Right wrist pediatric wrist radiograph | AP projection | girl, 7 yo | index exam. 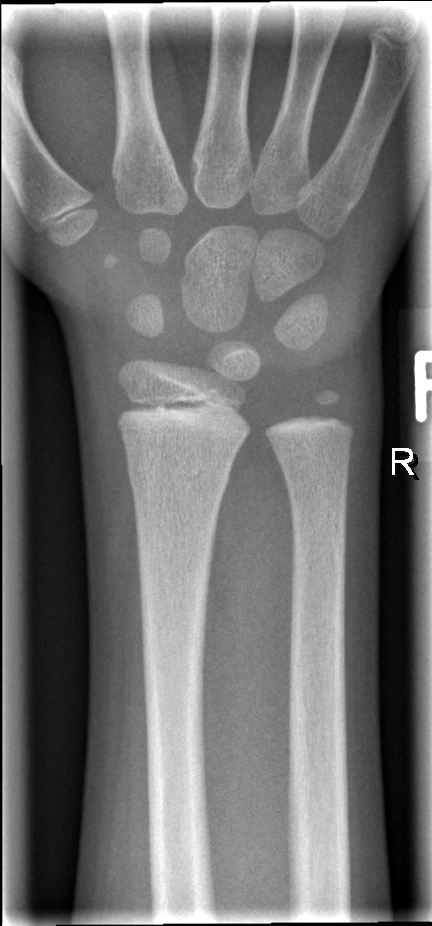 Fracture — <124,456>-<234,500>.